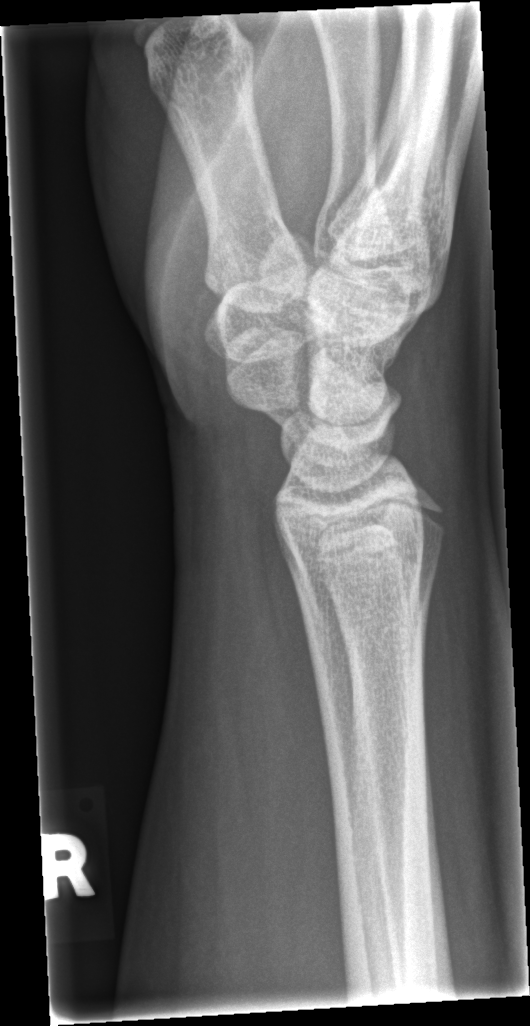

Right wrist plain film · lateral projection · age 15.4 y, girl · image width 76.3 mm:
Fracture: none labeled